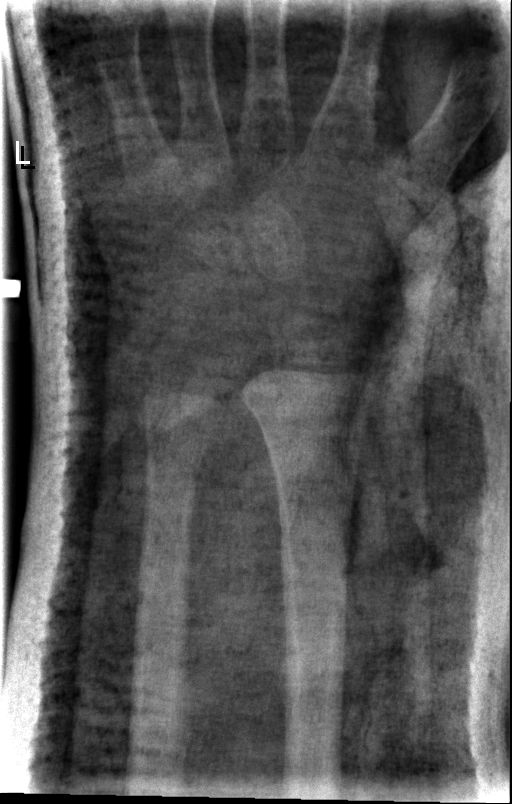
Left wrist radiograph | PA/AP | cast in situ | acquired on Siemens.
AO/OTA = 23r-M/3.1
Fx = present but not clearly seen in this view